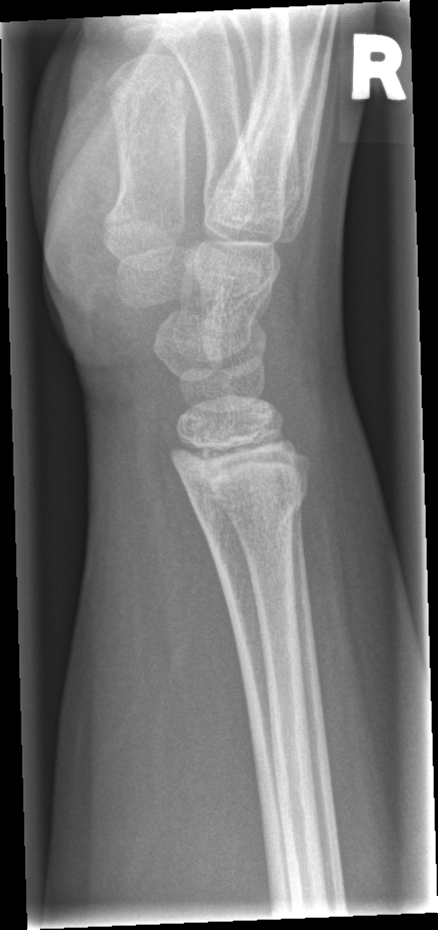 Right wrist radiograph | lateral projection.
Q: What is the AO/OTA classification?
A: AO/OTA classification: 23r-M/2.1
Q: Fracture present?
A: One fracture at [192, 474, 311, 541]